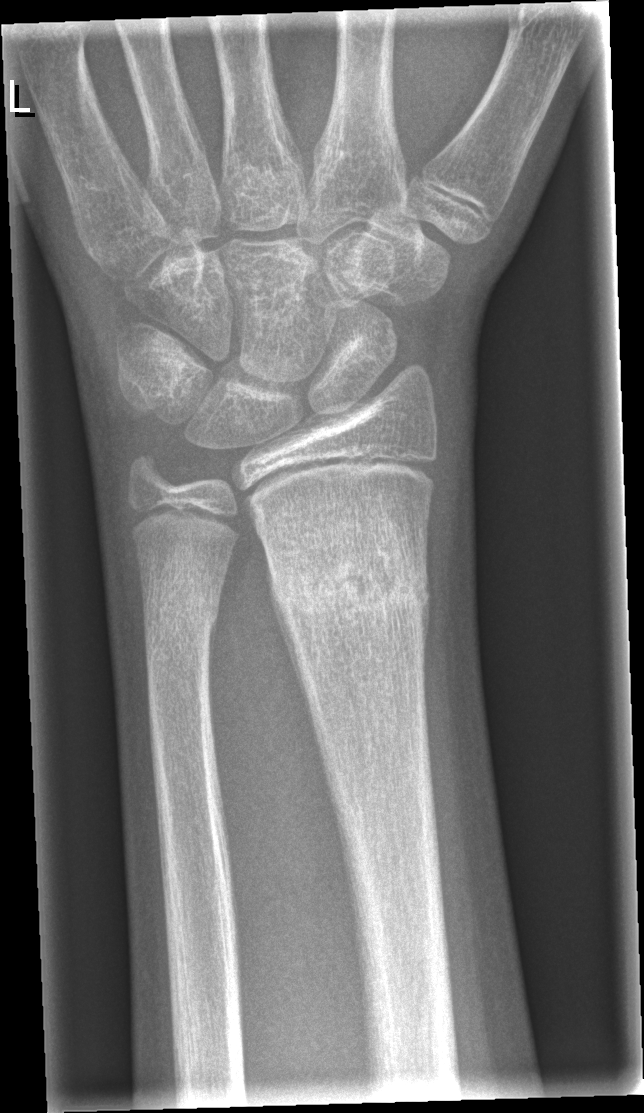
Left wrist plain film, posteroanterior projection, girl, 13.1 yo, follow-up study —
(coordinates are [x1, y1, x2, y2] in image pixels)
Q: Locate any periosteal reaction.
A: Periosteal reaction: (272, 592, 305, 699); (421, 598, 431, 651)
Q: Fracture present?
A: Three bone fractures at (264, 521, 434, 647); (139, 583, 222, 667); (123, 441, 182, 505)
Q: What is the AO/OTA classification?
A: Fracture classified AO/OTA 23r-M/2.1; 23u-M/2.1; 23u-E/7
Q: Is there osteopenia?
A: Reduced bone mineral density